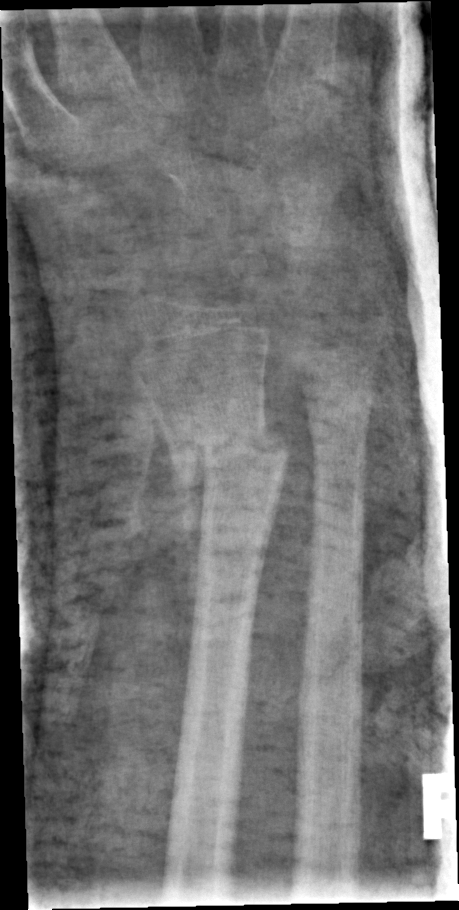

AP view; Rt plain radiograph of the wrist; cast in situ; Siemens; image size 459x910 —
* Bone fracture identified at <154,409>-<295,485>; <302,382>-<377,451>.